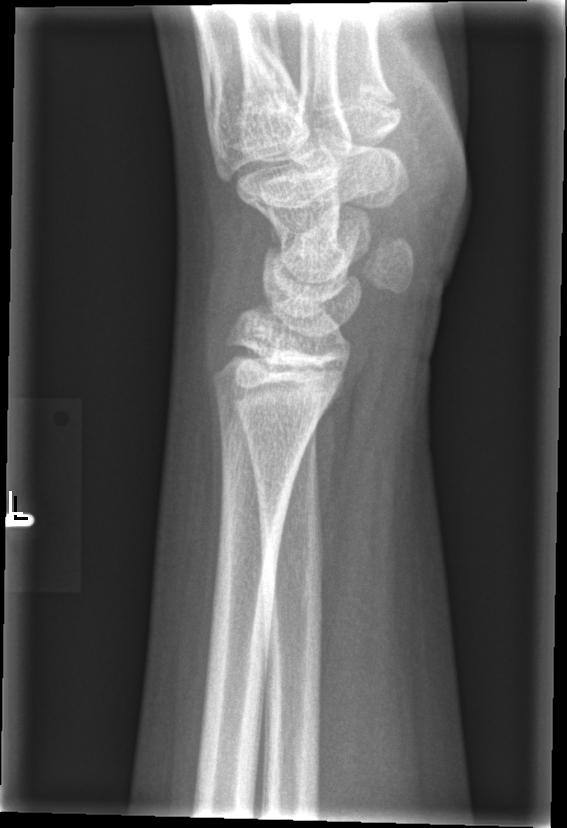 Lt wrist X-ray · lat projection:
{"fracture": "none labeled"}